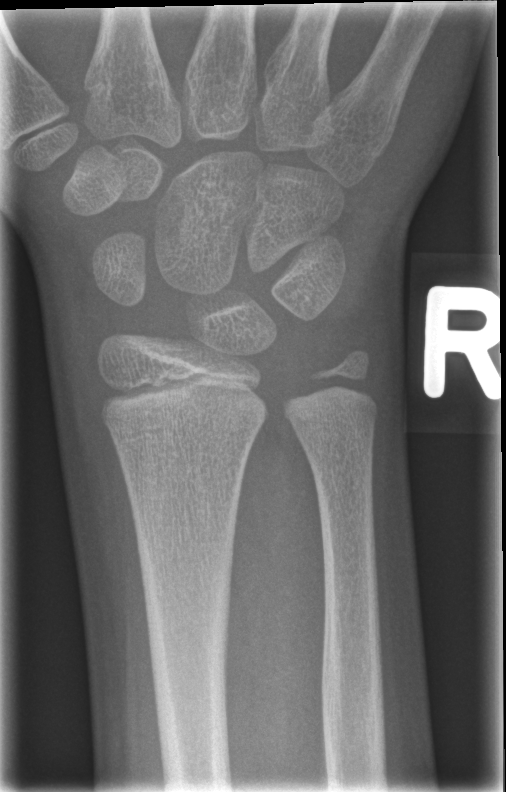

Right plain radiograph of the wrist, frontal view, age 10.2 y, boy, presentation radiograph, acquired on Siemens —
Bone fracture: none labeled